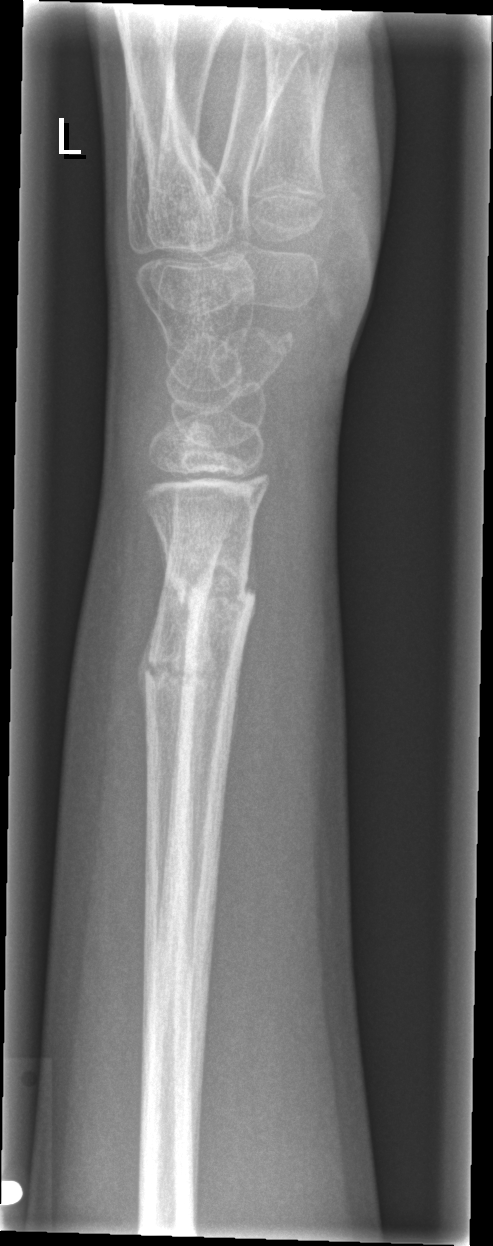

Left pediatric wrist radiograph, lateral projection, 493 x 1246 px.
AO classification: 23-M/3.1; 23u-E/7
Periosteal reaction: 137 616 157 725; 244 533 258 596
Bone fracture: 2 @ 162 550 261 621
  137 641 204 696